Lat view, Rt wrist XR, age 7 y, female, 509 x 1124 px. 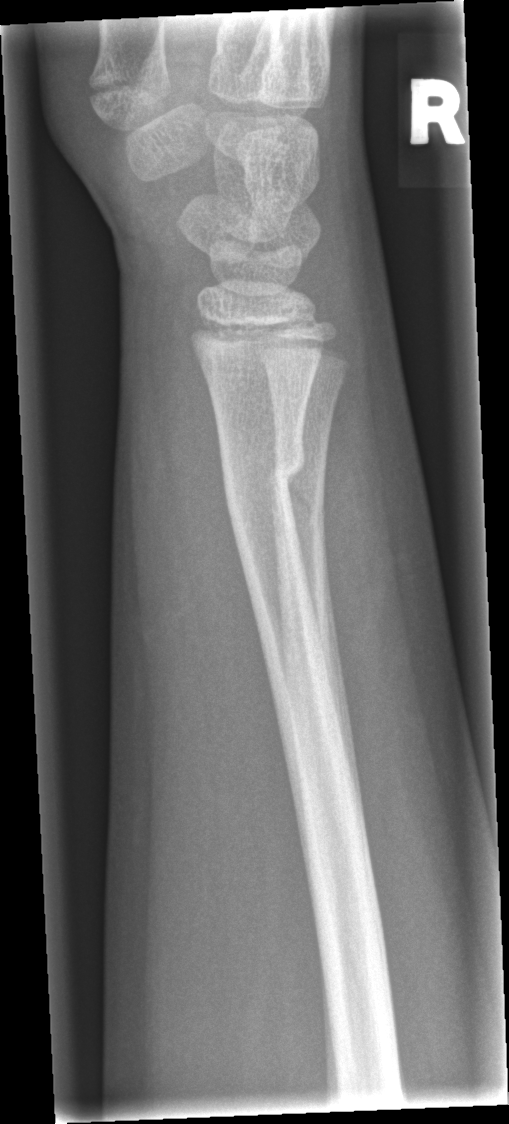

(bounding boxes in image-pixel xyxy)
Q: Locate any fractures.
A: Fx: (left=215, top=426, right=309, bottom=504); (left=269, top=468, right=335, bottom=531)
Q: AO code?
A: Fracture classified AO/OTA 23-M/2.1